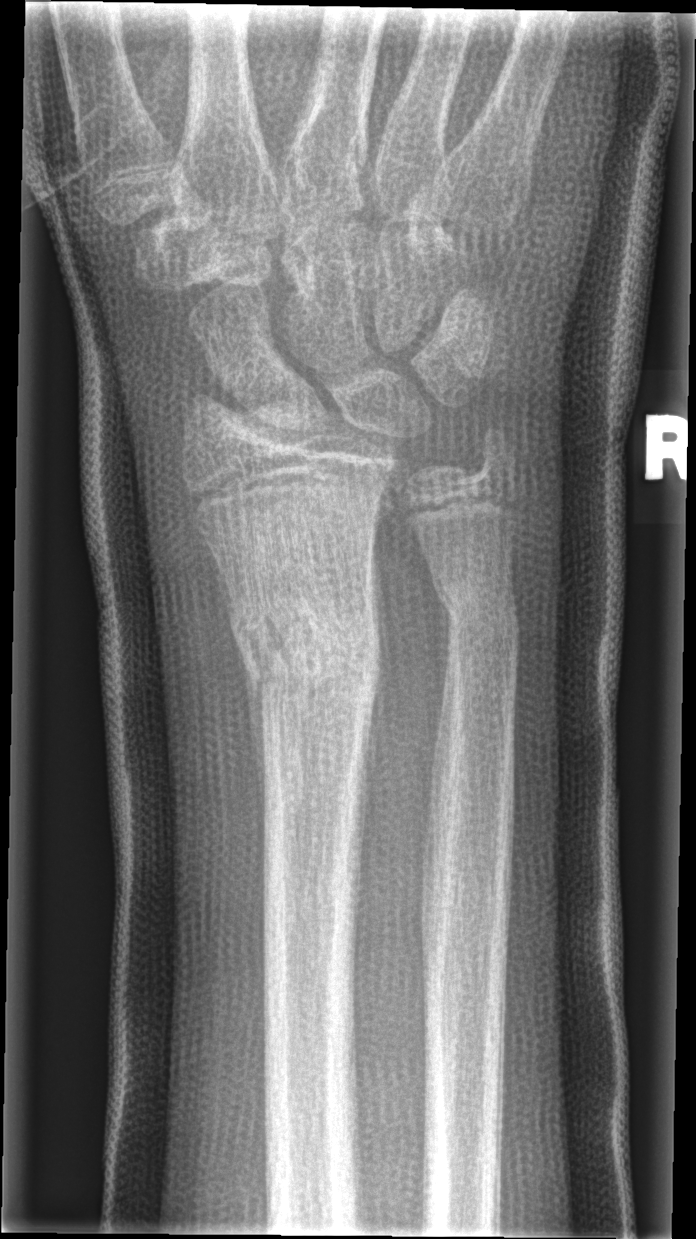
Frontal view · right wrist radiograph · pediatric patient (boy, age 17) · imaged through cast · image size 696x1239
Bone fractures — bbox(219, 583, 389, 797); bbox(427, 562, 529, 684).